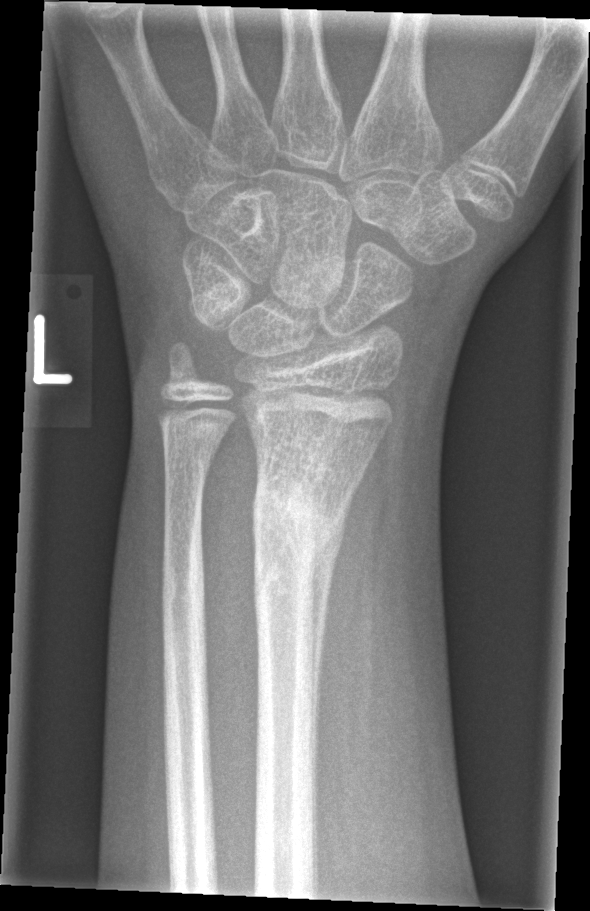

AP | left wrist radiograph | age 9.1 y, female.
Periosteal new bone — bbox(310, 485, 358, 800).
Fracture: bbox(247, 466, 350, 585).
AO/OTA classification: 23r-M/3.1; 23u-M/2.1; 23u-E/7.